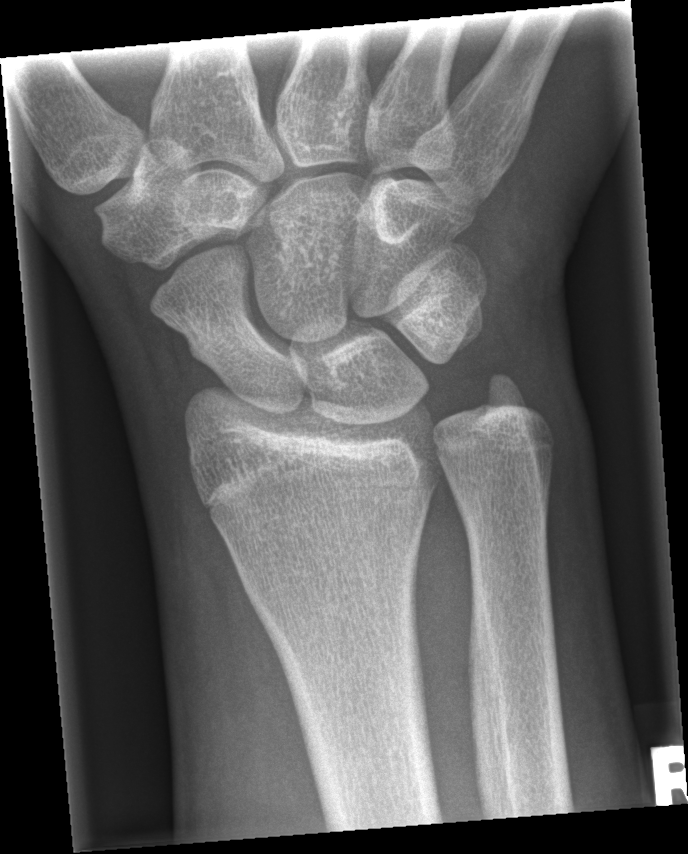
Frontal projection · right wrist XR —
Q: Is there a fracture?
A: No fracture annotation